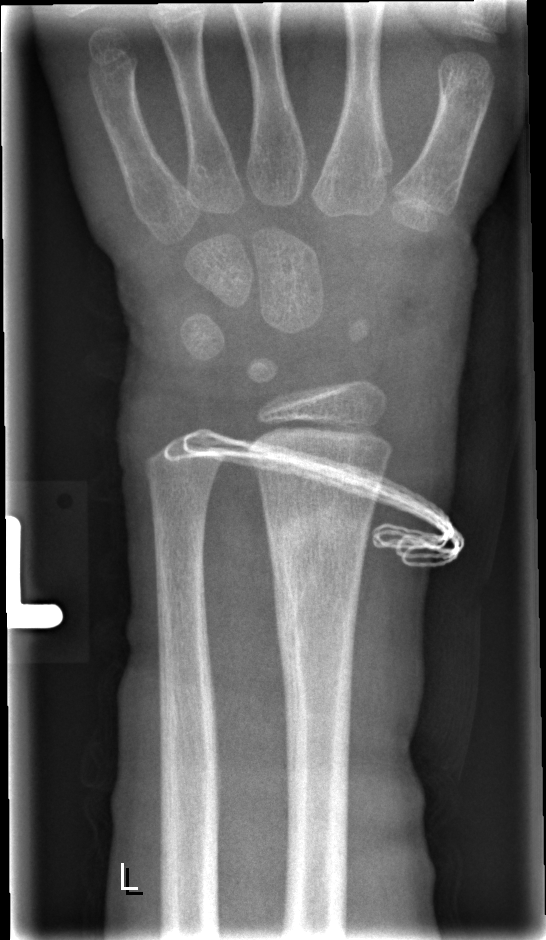

Posteroanterior projection | left pediatric wrist radiograph | follow-up | Siemens
- Boxes as x1,y1,x2,y2 (top-left / bottom-right, pixel units).
- One metal at [x1=162, y1=427, x2=465, y2=569].
- Bone fracture — [x1=261, y1=496, x2=374, y2=562].